Rt plain radiograph of the wrist; lat view — 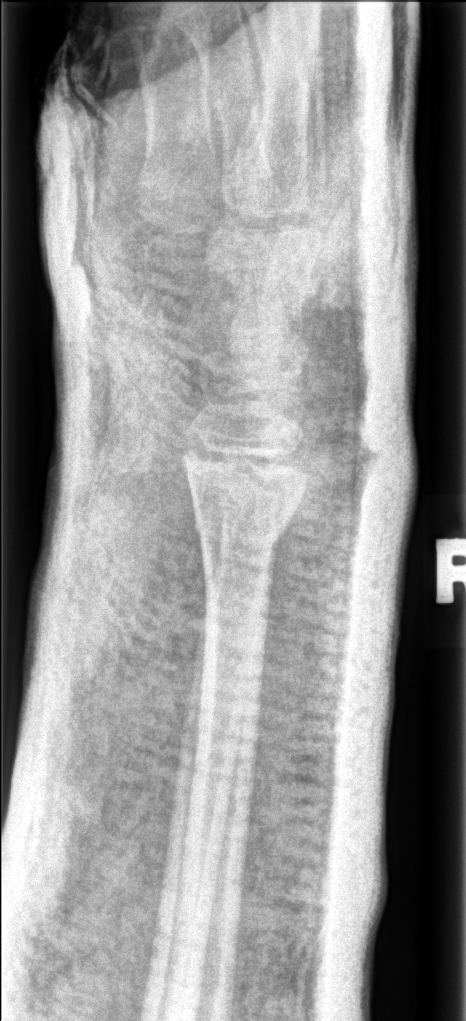
FINDINGS: (boxes as x1,y1,x2,y2 (top-left / bottom-right, pixel units)) AO code 23r-M/3.1. Fracture — (187, 498, 303, 553).